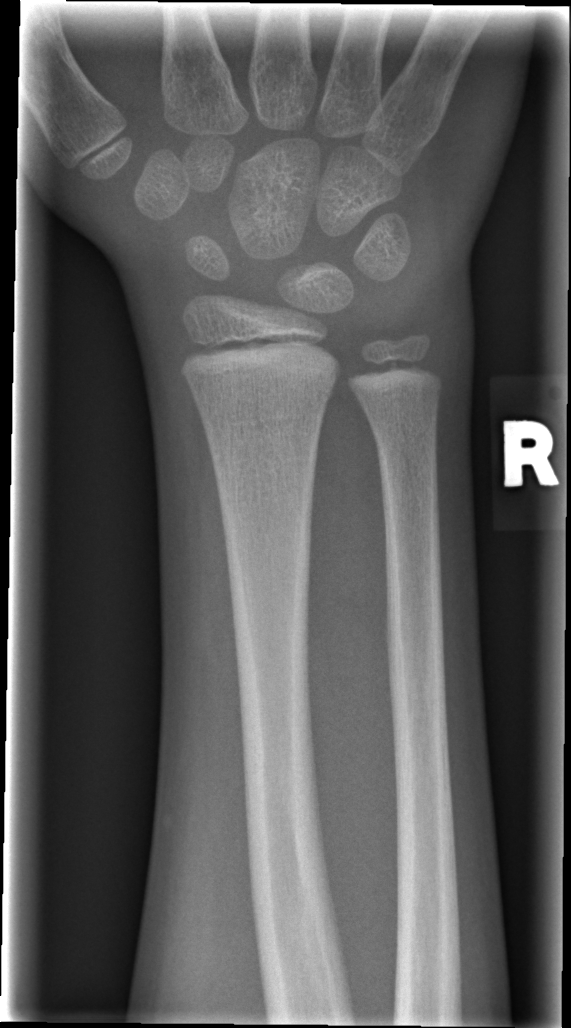

PA view; right wrist XR; male, 7.1 yo; Siemens; 571 by 1028 pixels:
Bone fracture: none labeled